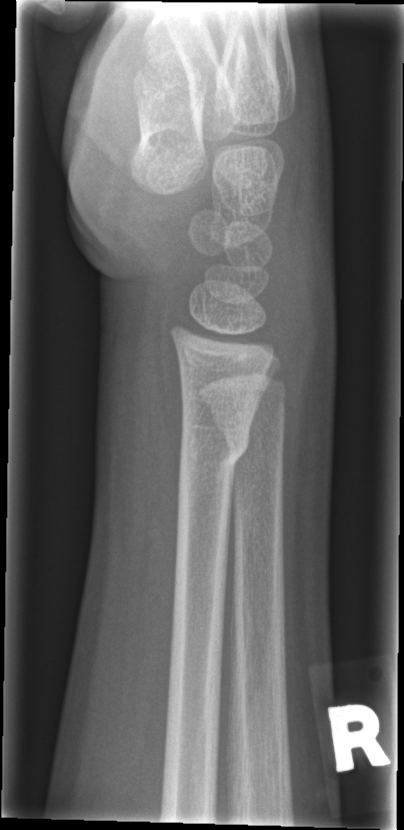

Lateral view · right wrist radiograph · 404 by 830 pixels:
Coordinates are [x1, y1, x2, y2] in image pixels.
Two Fx at [175, 424, 252, 486]; [210, 406, 286, 448].
AO code 23-M/2.1.